Lat projection | Rt wrist plain film | 14.2-year-old boy | 53.0 mm image width | image size 368x1190 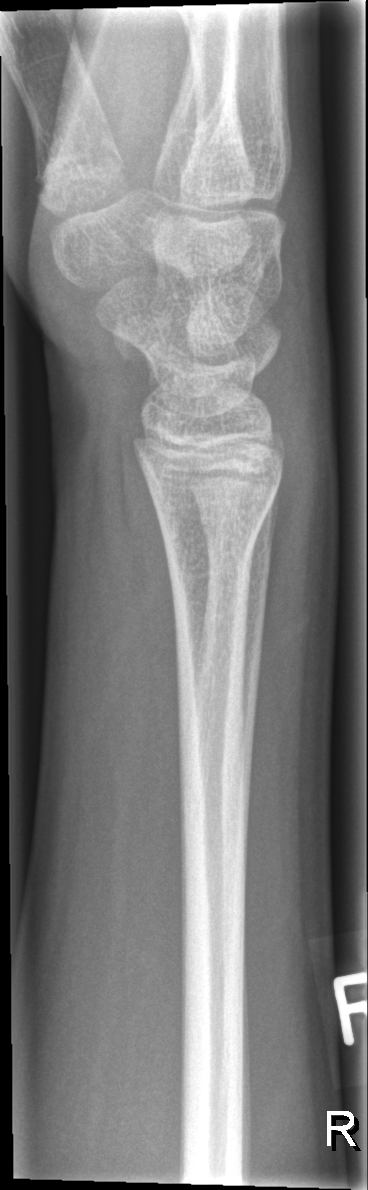
One bone fracture at (152, 489, 281, 587).